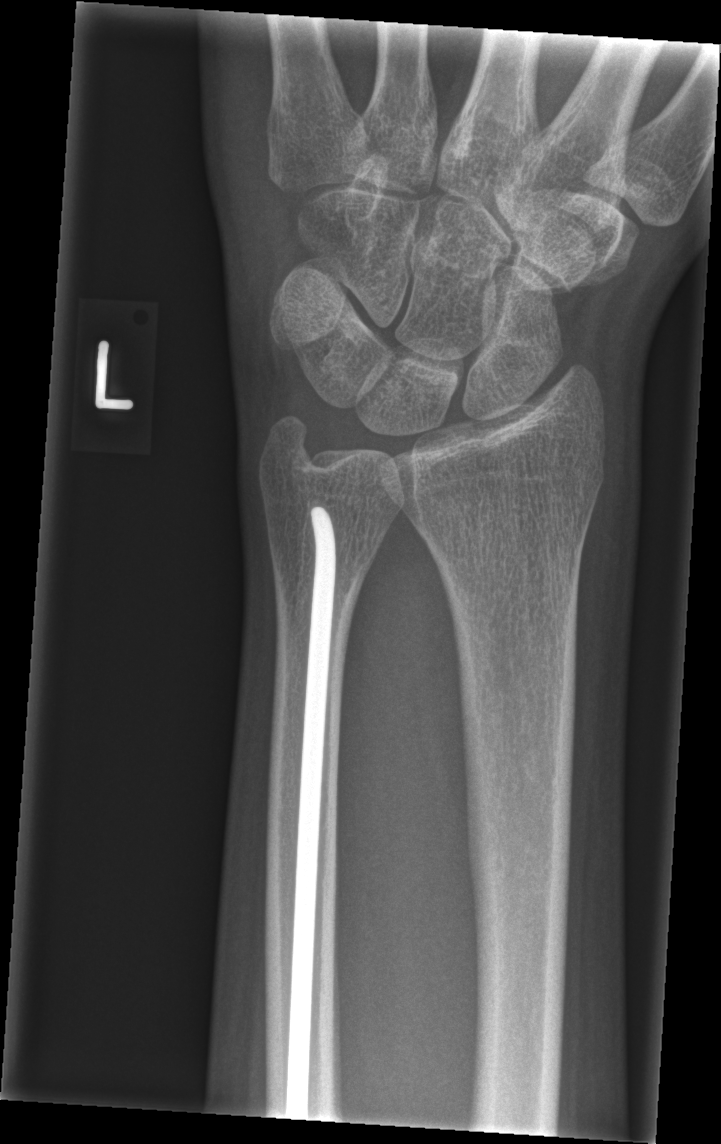
Posteroanterior, left wrist radiograph, 17.6y F
Findings: (coordinates are [x1, y1, x2, y2] in image pixels) Hardware — (left=284, top=505, right=338, bottom=1123). Fracture: none labeled.